Right wrist plain radiograph of the wrist; lat view; 13.5-year-old boy; equivocal findings; acquired on Siemens — 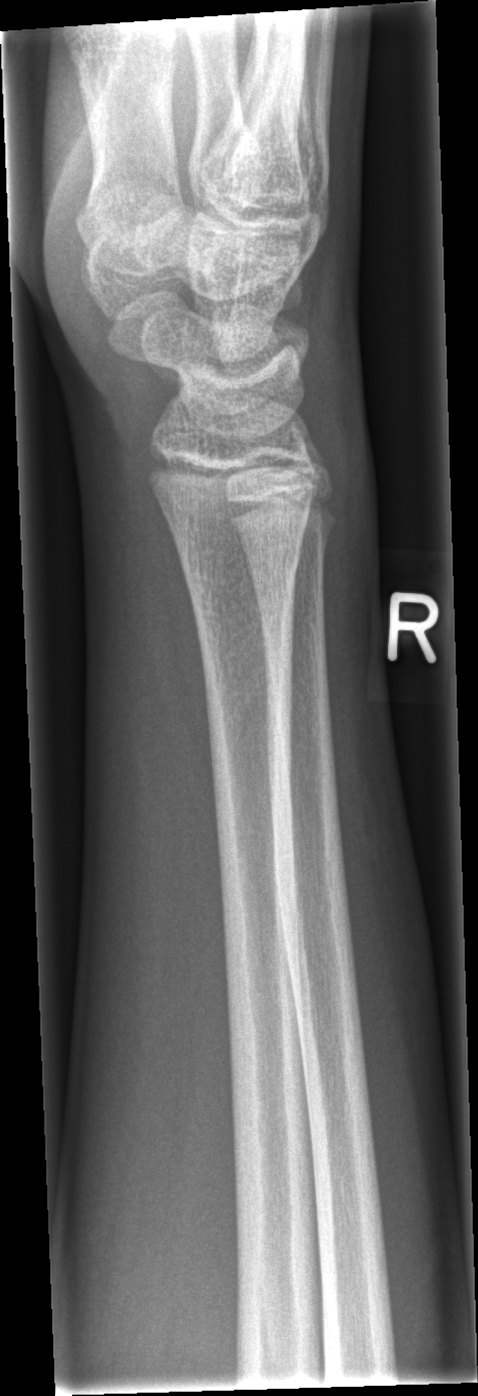 FINDINGS — Fx: none.